R wrist radiograph | lat projection | 9y F | follow-up study | cast present —

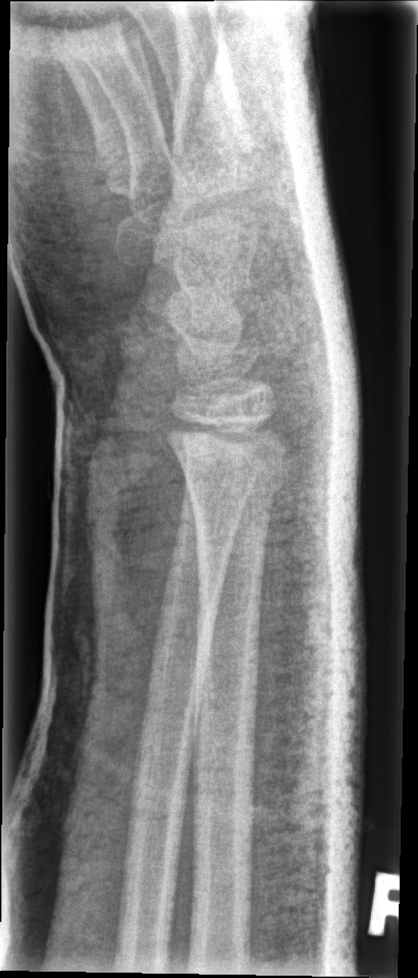 AO code 23r-E/2.1. Fx: bbox(160, 419, 295, 511).